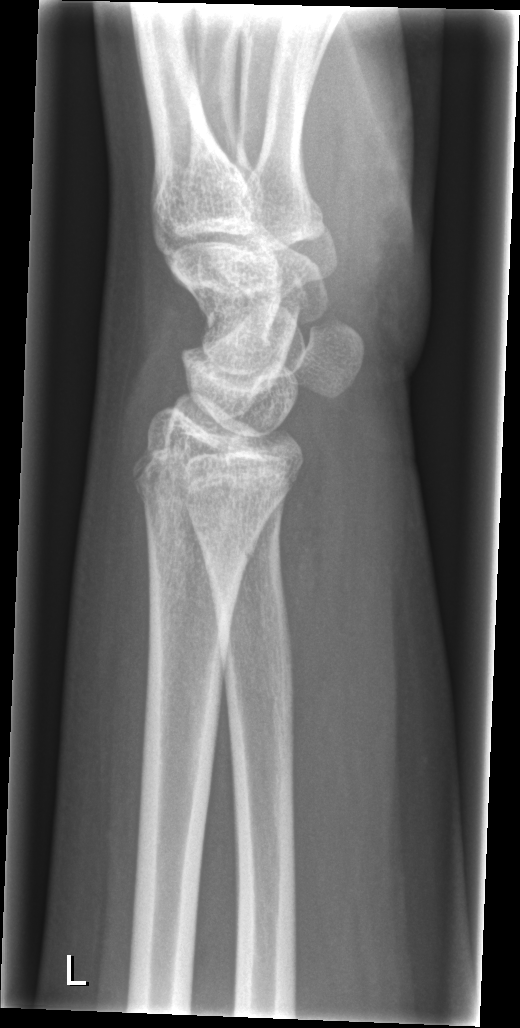 L pediatric wrist radiograph, lat, pediatric patient (female, age 15.7), initial study, image width 74.9 mm, image size 520x1028 —
Findings: Bone fracture identified at (129, 470, 281, 566). AO code 23r-M/2.1.